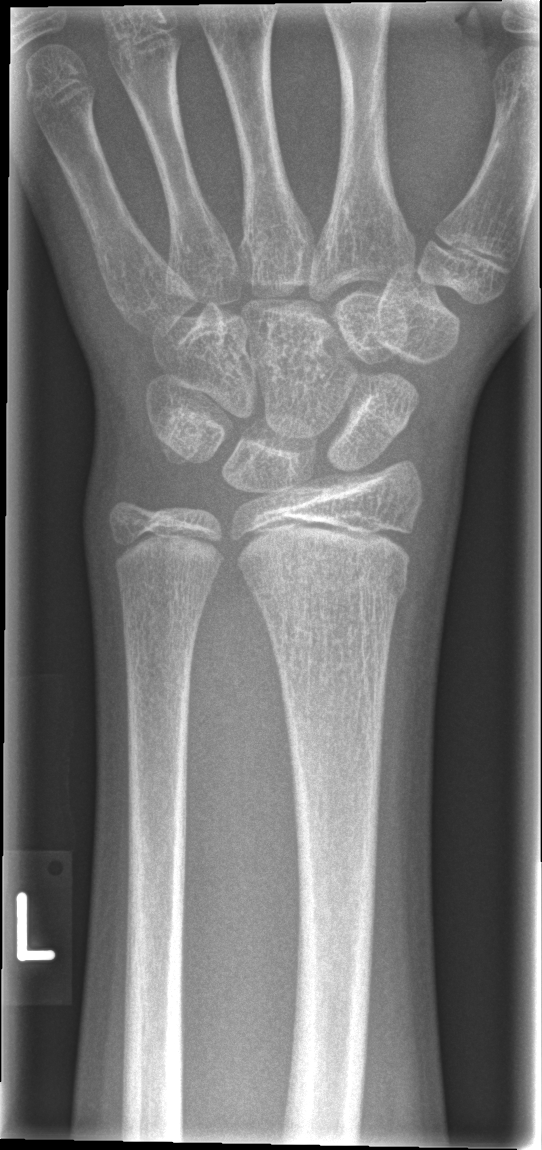
Posteroanterior view | Lt wrist radiograph | presentation radiograph | Siemens | 542 x 1150 px
* Coordinates are [x1, y1, x2, y2] in image pixels.
* Bone fracture — [247, 546, 408, 625].